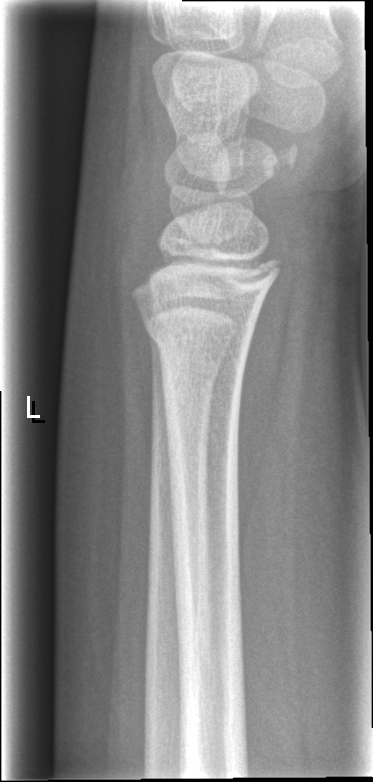 Lat view · Lt pediatric wrist radiograph · 10.5-year-old boy · 373 x 782 px
AO/OTA classification: 23r-M/2.1.
Fracture identified at (left=139, top=308, right=257, bottom=370).